Lateral projection, Lt wrist X-ray, age 12.2 y, boy, follow-up study, image width 107.0 mm

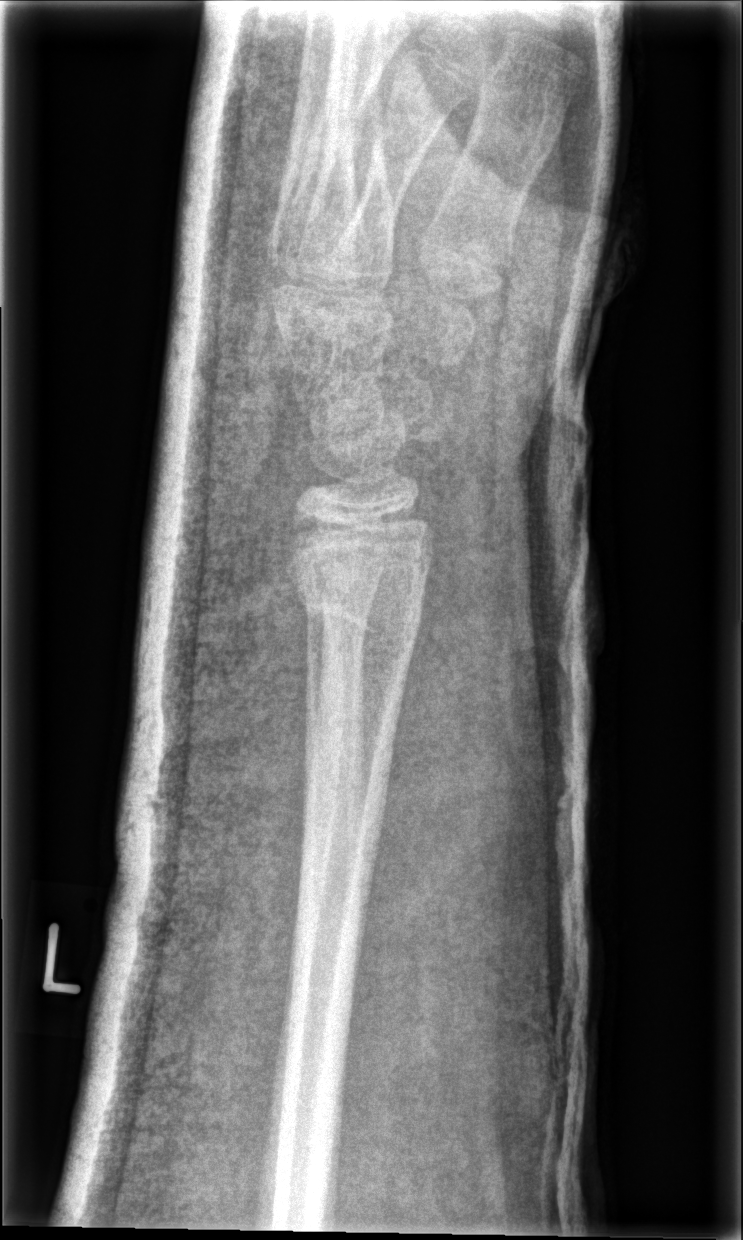

Boxes as x1,y1,x2,y2 (top-left / bottom-right, pixel units).
Fracture classified AO/OTA 23r-M/3.1.
Fx identified at 286 557 429 662.